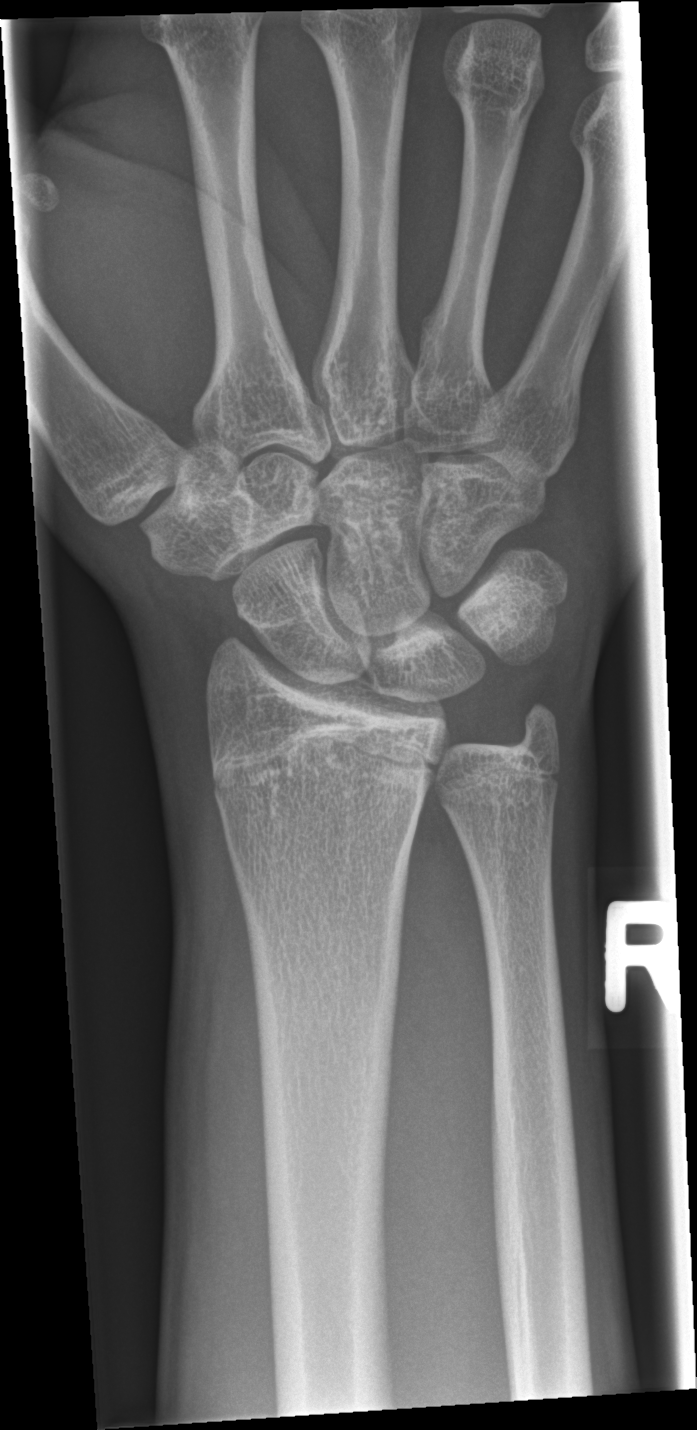
AP · Rt wrist plain film · pediatric patient (male, age 17.5) · image width 100.4 mm:
{
  "fracture": "none labeled"
}